Rt wrist plain film, lateral projection, imaged through cast, 99.1 mm image width.
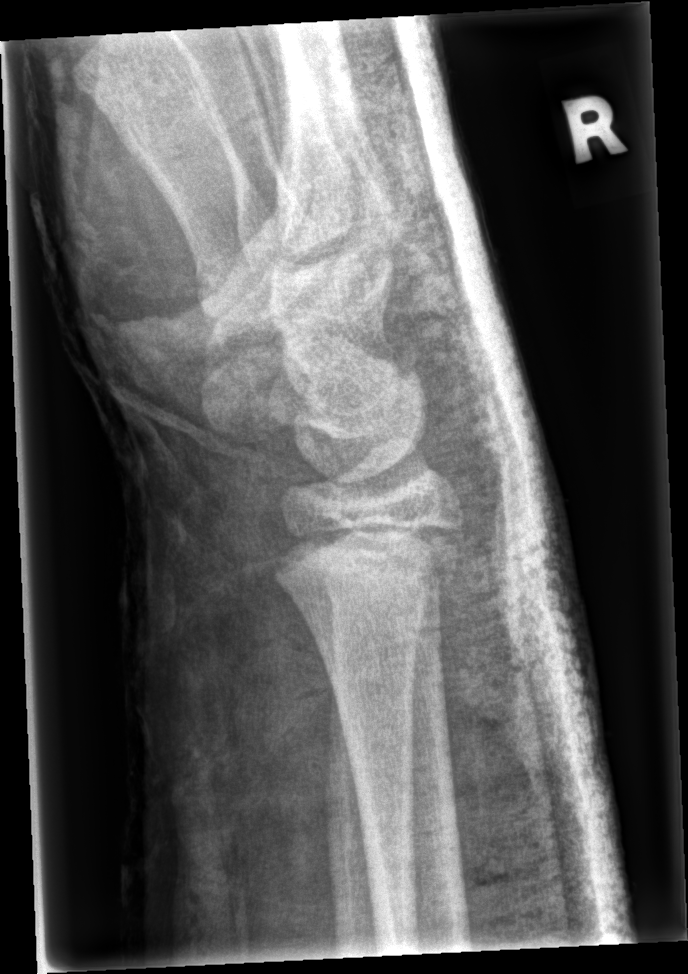
AO code 23r-E/2.1. Fracture: 270,512,463,599.